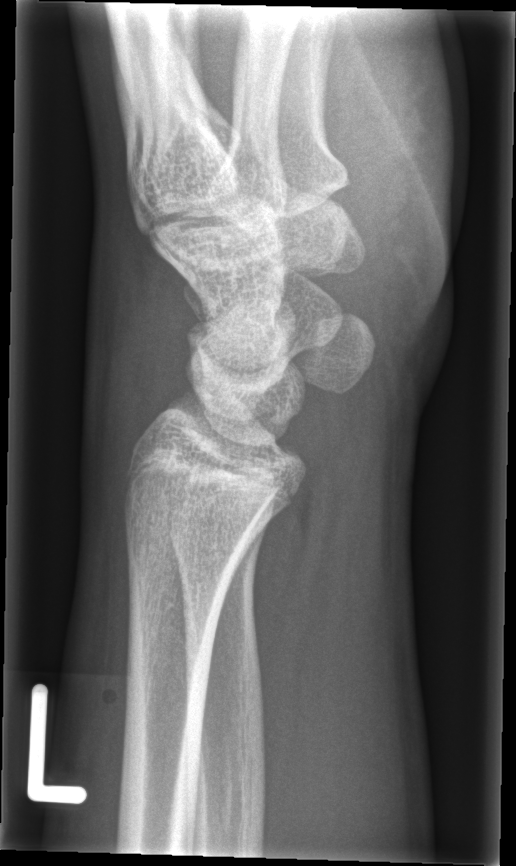

L wrist radiograph, lat view, pediatric patient (boy, age 17.5)
  fracture: none labeled